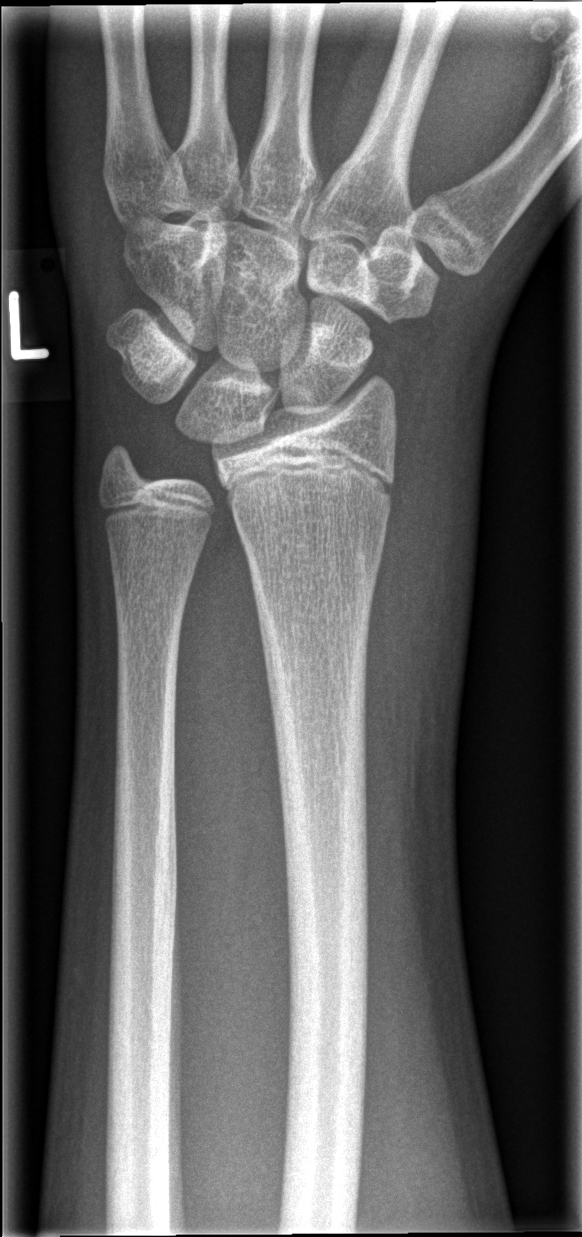 PA/AP · Lt pediatric wrist radiograph · detector: Siemens · image width 83.8 mm
fracture: none labeled